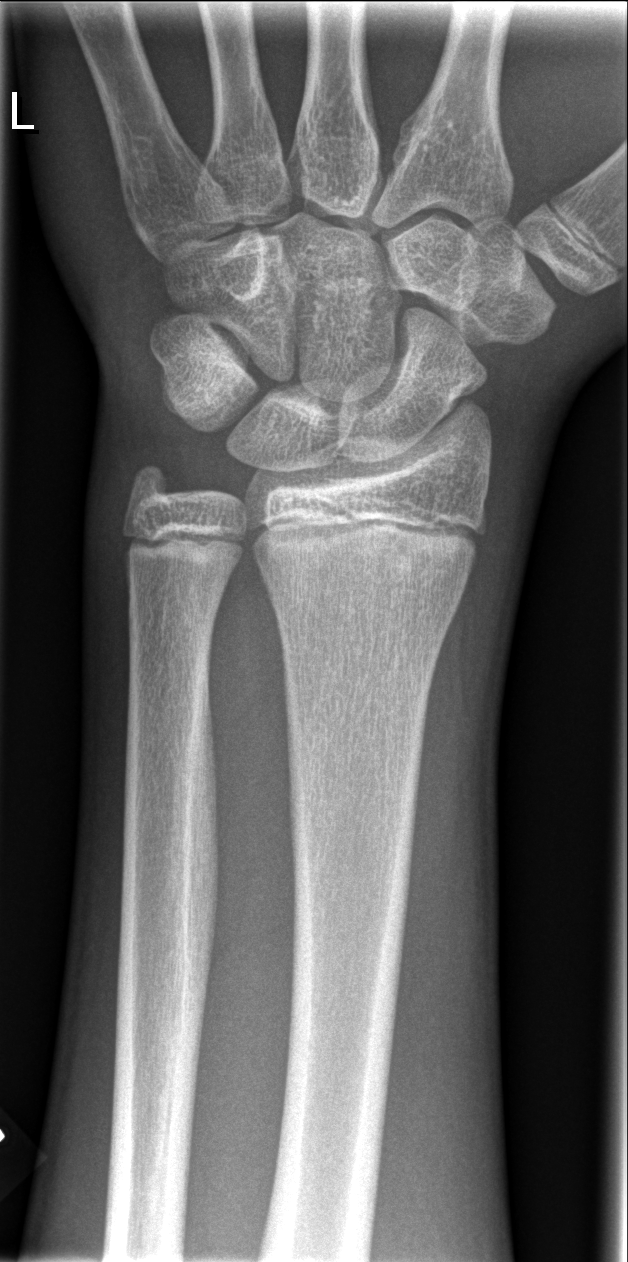
PA projection | left wrist plain film:
• No fracture labeled.